PA/AP projection | left wrist radiograph | 14.1y M | 563 x 1052 px —
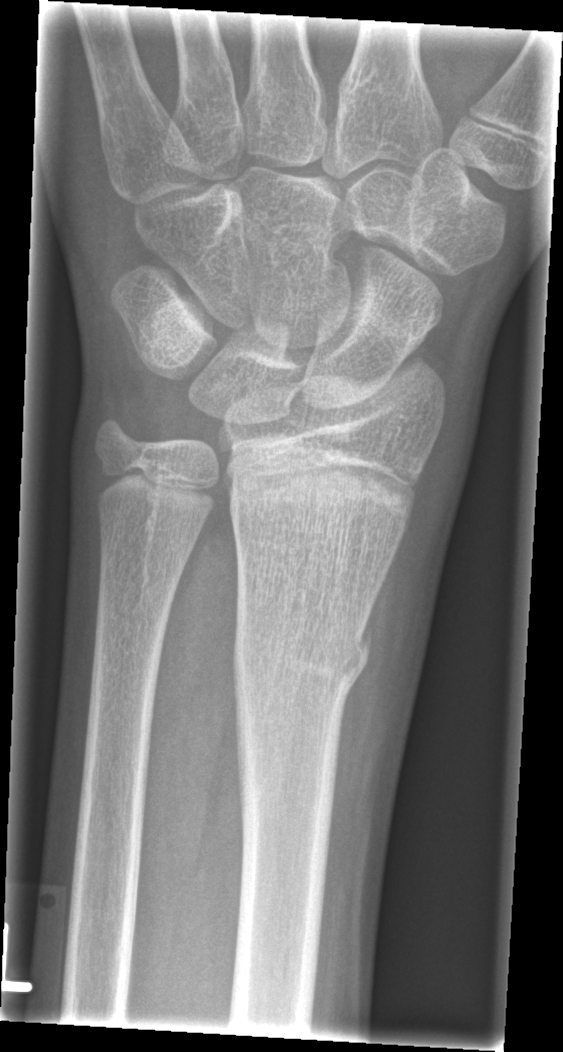

fracture: 1 @ (227, 610, 375, 697)
ao: 23r-M/2.1